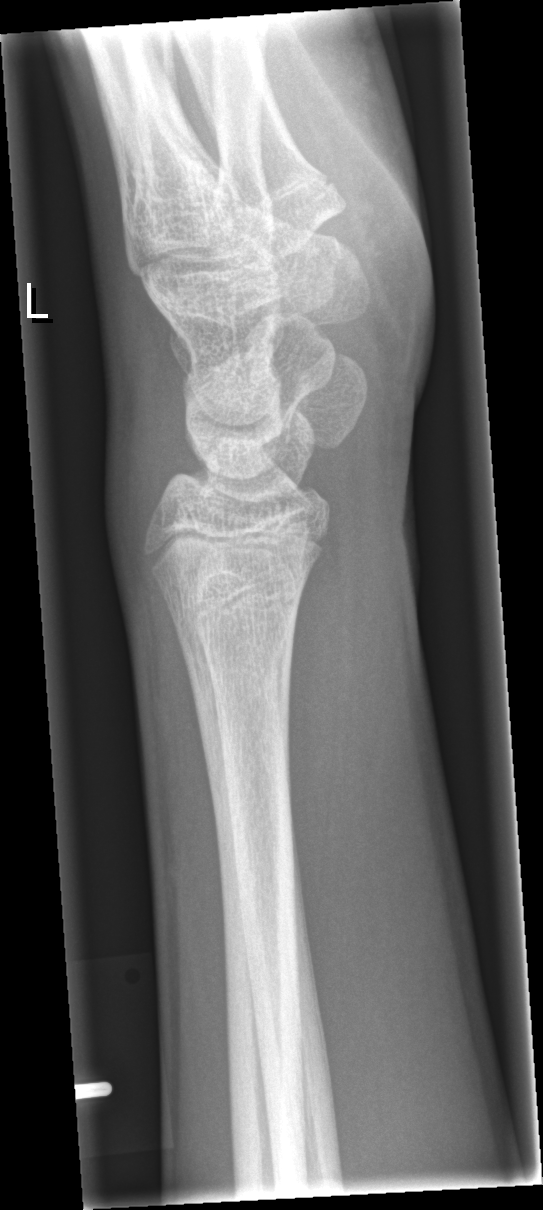 Left plain radiograph of the wrist | lat | initial study | 78.2 mm image width —
No fracture annotation.